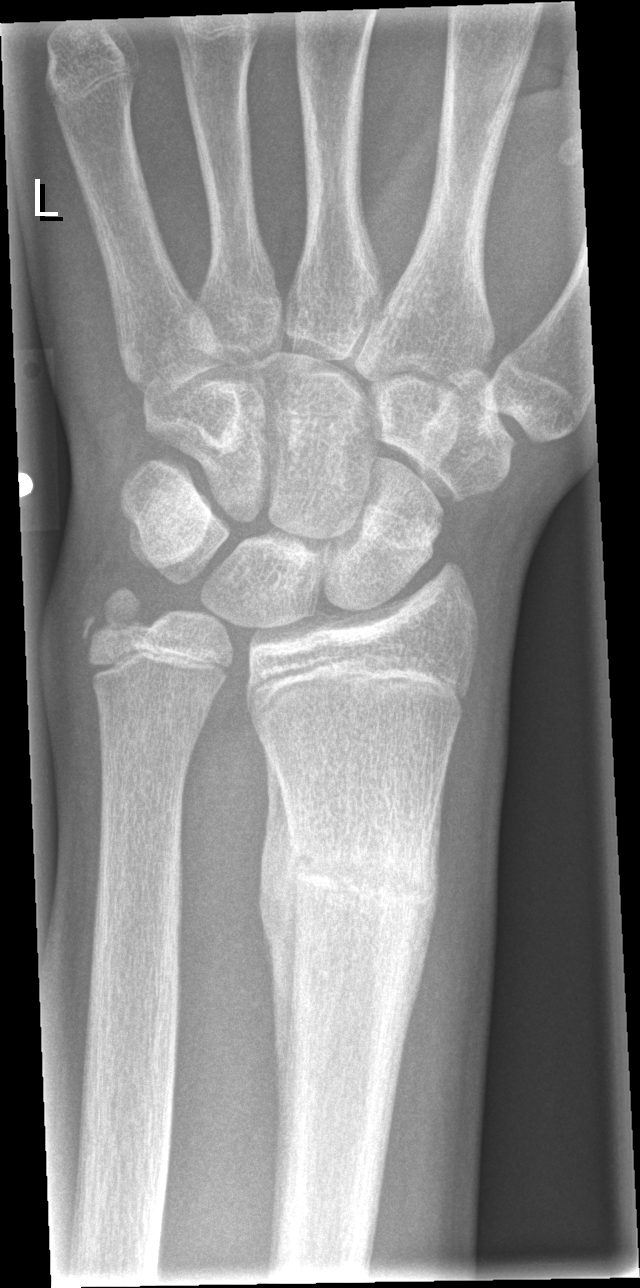 Lt pediatric wrist radiograph | frontal projection | pediatric patient (male, age 15.5) | detector: Siemens:
(pixel coordinates, top-left origin, xyxy)
Fx = (269, 829, 447, 938); (78, 583, 154, 654)
periosteal thickening = 2 @ (258, 748, 295, 1120); (404, 841, 437, 1046)